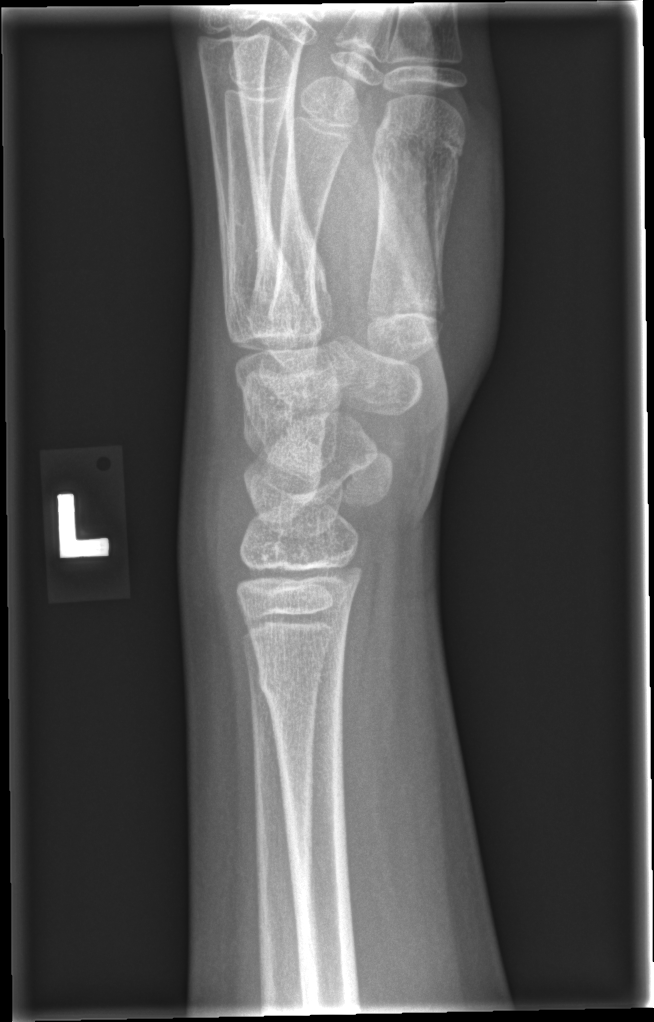

Lt plain radiograph of the wrist, lateral view, girl, 10 yo, image 94.2 mm wide, 654 by 1022 pixels —
Findings: (boxes as x1,y1,x2,y2 (top-left / bottom-right, pixel units)) One Fx at (256, 658, 348, 709).